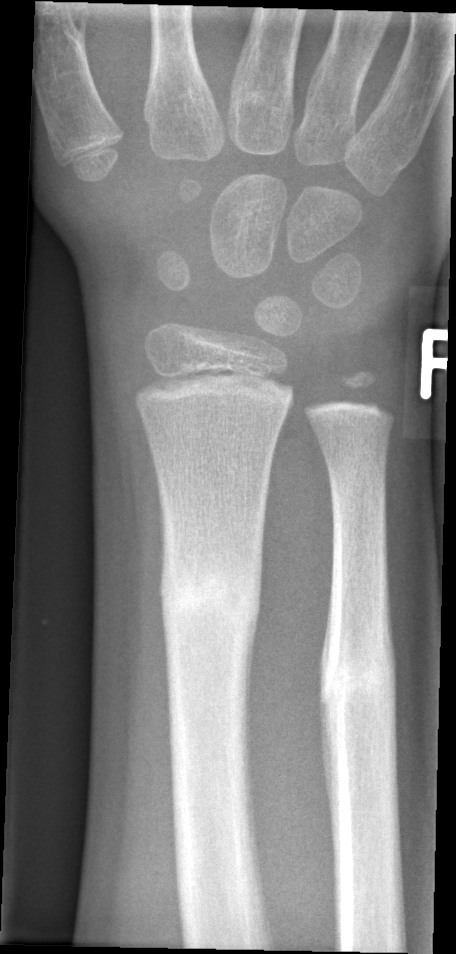
Rt wrist radiograph, AP view
(pixel coordinates, top-left origin, xyxy)
Q: Any fracture seen?
A: Bone fracture identified at (155, 530, 265, 662), (314, 631, 399, 720)